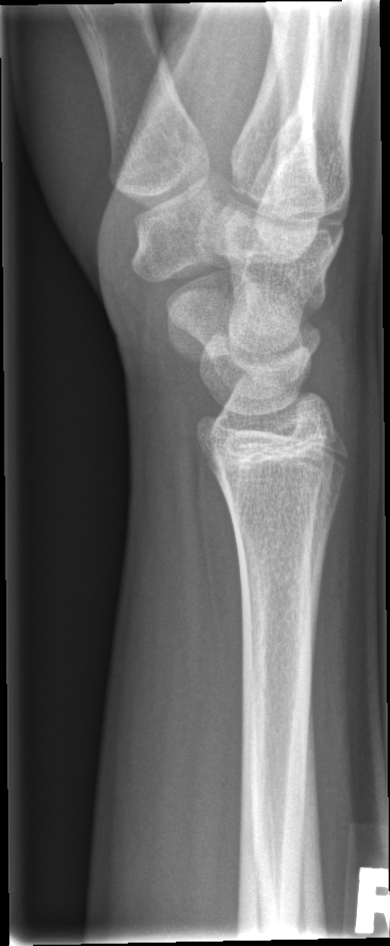 Lat view, right wrist plain film, detector: Siemens —
Fx: none labeled